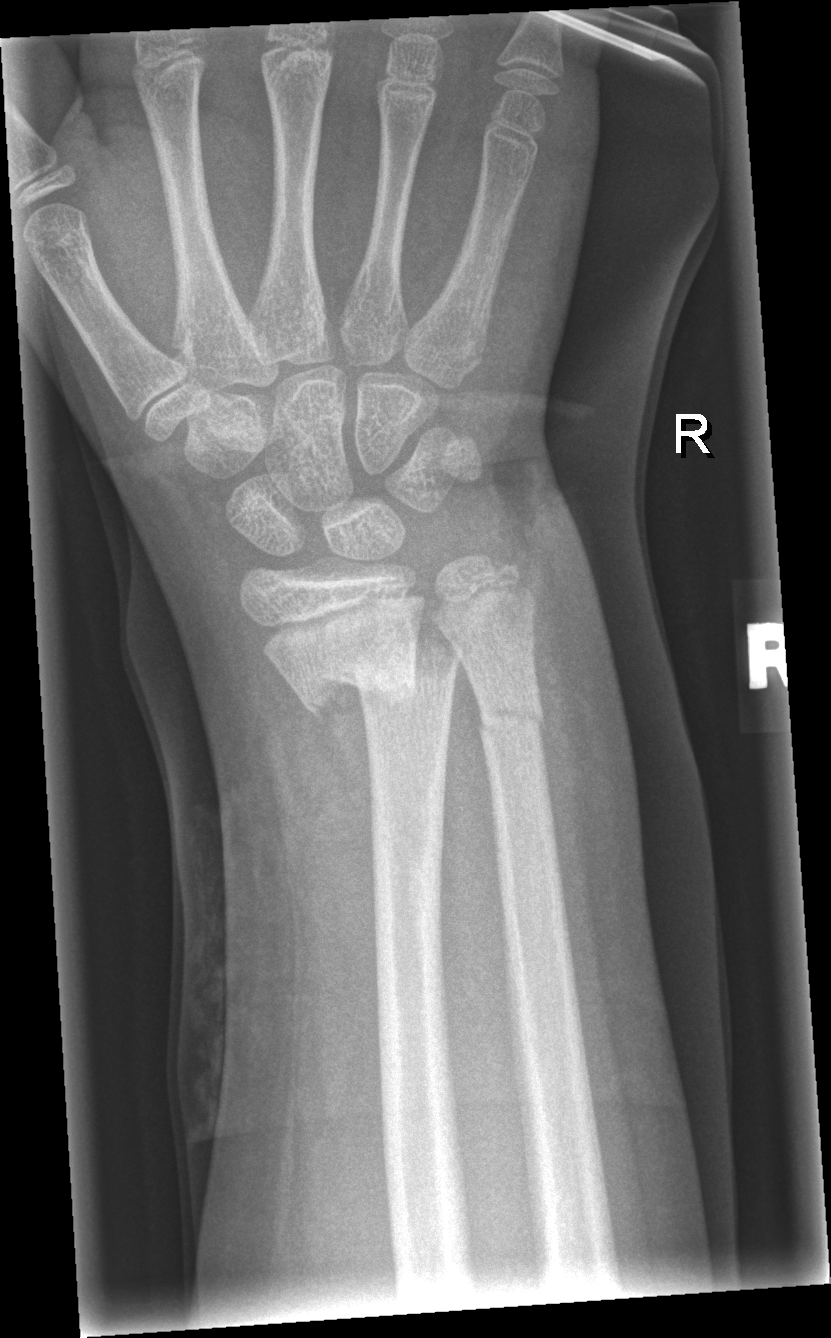
Right wrist pediatric wrist radiograph · PA projection · 9.3y F · 119.7 mm image width · 831 x 1338 px —
# coordinates are [x1, y1, x2, y2] in image pixels
fracture: 295,625,464,725; 472,692,554,751; 467,534,536,599